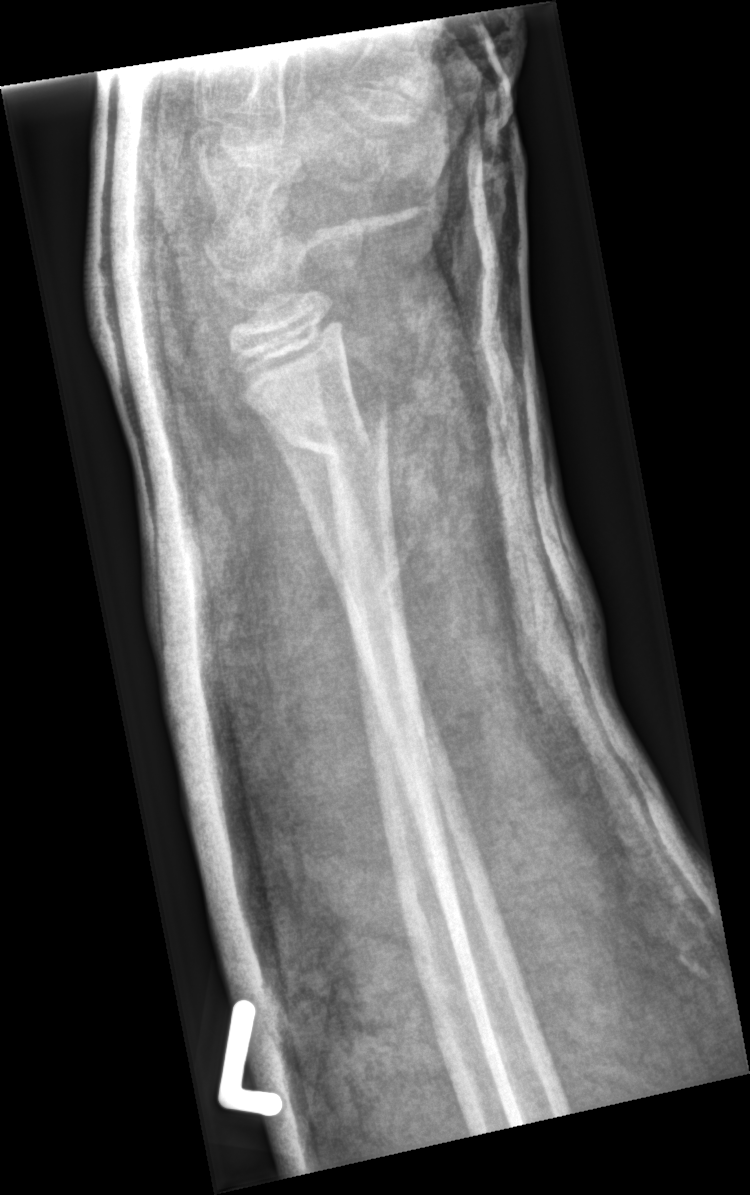

Lat projection; L wrist X-ray:
fracture: 1 @ 283 395 391 464
ao: 23r-M/3.1; 23u-M/2.1; 23u-E/7